Lat projection · Rt plain radiograph of the wrist · initial study 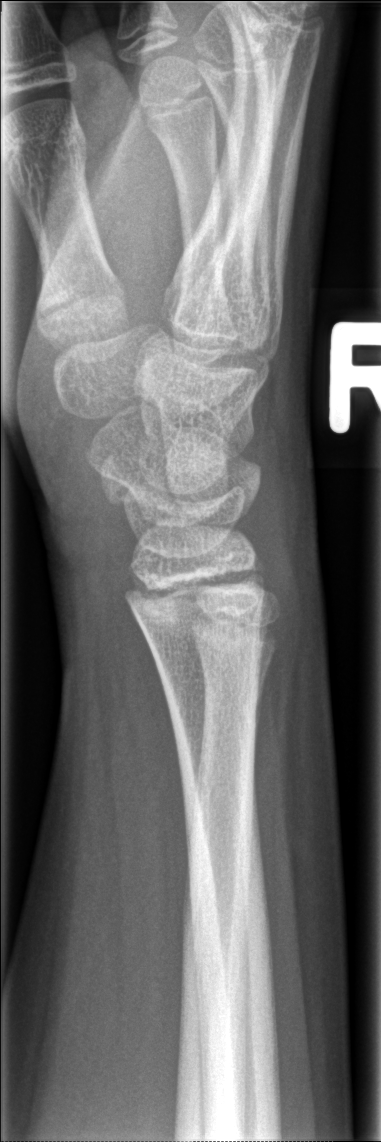

fracture = none labeled